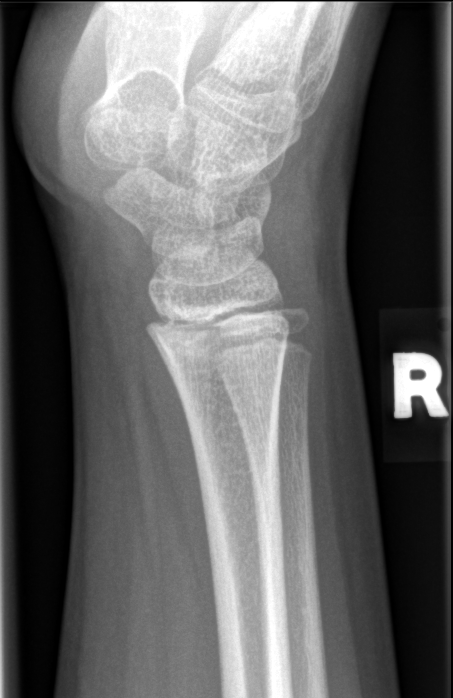 Lateral projection · Rt pediatric wrist radiograph · pediatric patient (boy, age 13.3) —
Fx = none labeled